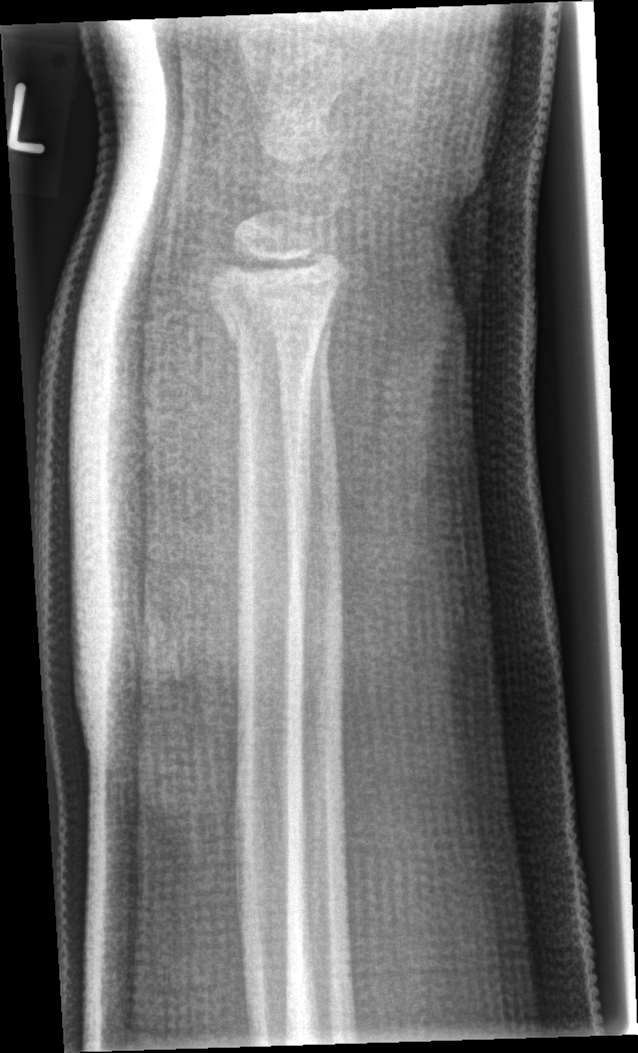 Left wrist plain radiograph of the wrist; lat view; boy, 9 yo; follow-up; in cast; detector: Siemens; 638x1053 —
{"fracture": "1 @ [x1=205, y1=279, x2=337, y2=358]"}